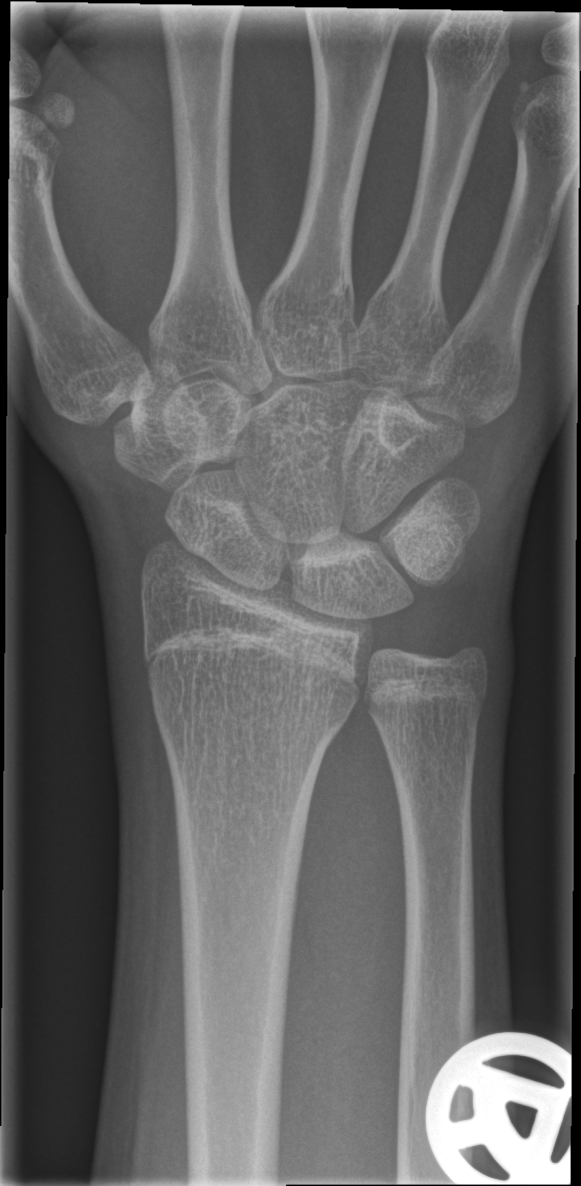
Rt plain radiograph of the wrist; PA view; 16.3-year-old female; detector: Siemens
Findings: No fracture annotation.